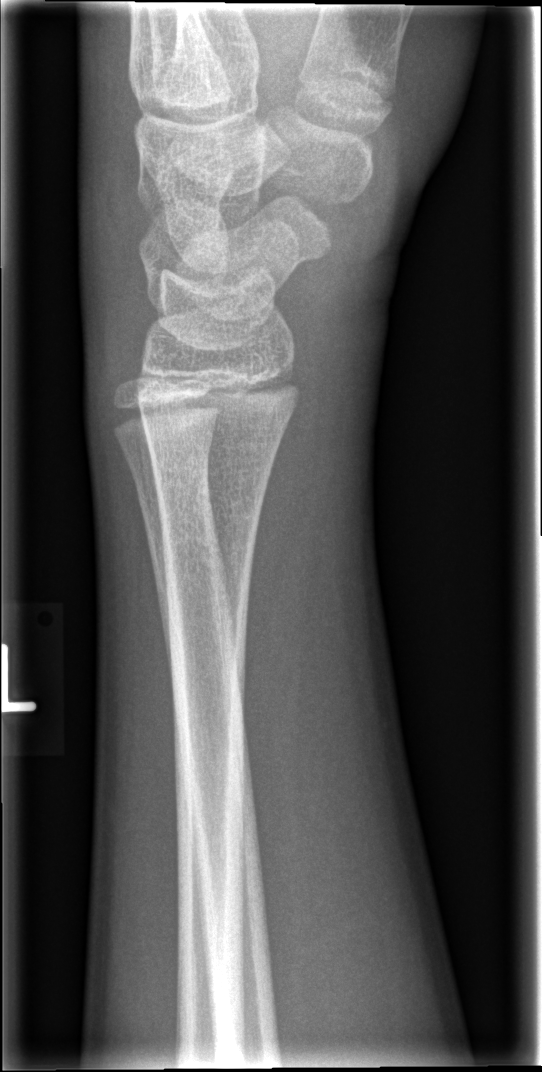

Lt wrist X-ray, lateral view, 12.9-year-old male, detector: Siemens —
fracture = none labeled